PA, Lt wrist X-ray, Siemens

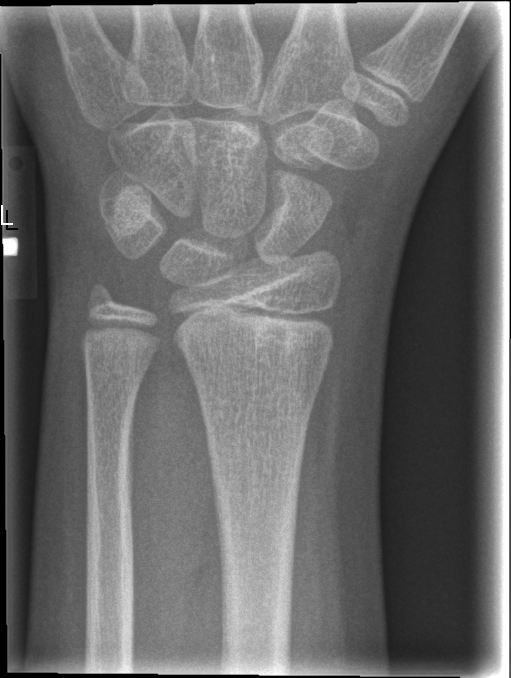

Fracture: present but not clearly seen in this view.